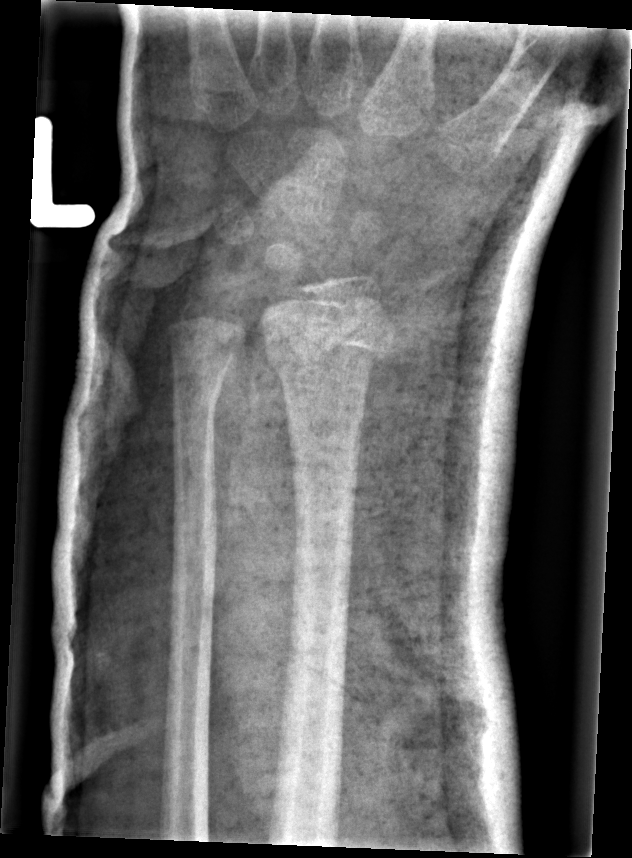 L wrist radiograph | AP | pediatric patient (girl, age 5.9) | follow-up study | image width 91.0 mm.
Coordinates are [x1, y1, x2, y2] in image pixels.
AO code 23-M/2.1.
Fracture: [268, 302, 402, 371], [168, 374, 227, 422].